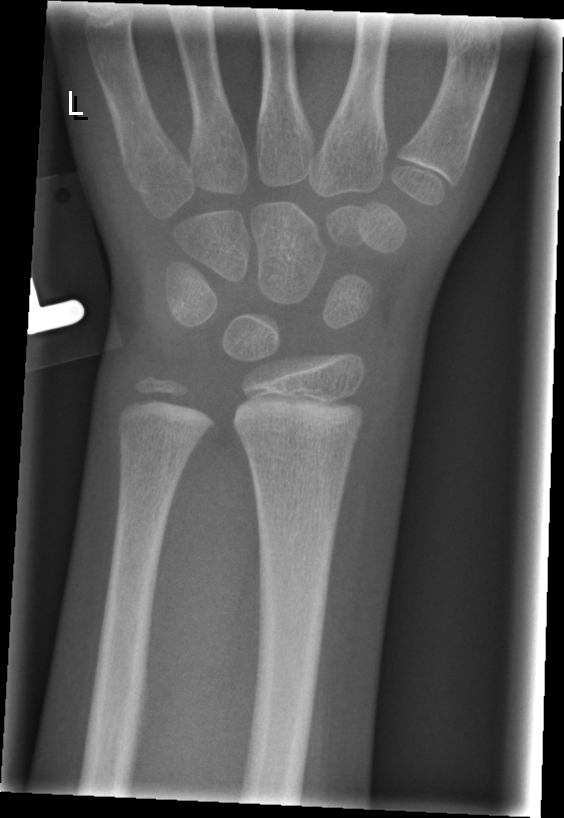 L wrist X-ray, AP projection, 564 by 818 pixels
• Fracture: none labeled.